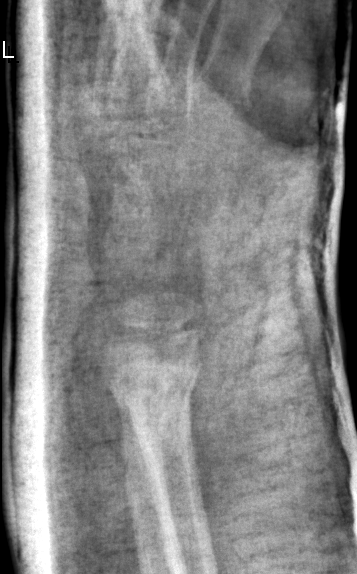
Lateral view | L wrist radiograph | age 5.2 y, girl | subsequent exam | imaged through cast.
{
  "fracture": "1 @ [97, 346, 205, 436]",
  "ao": "23-M/3.1"
}